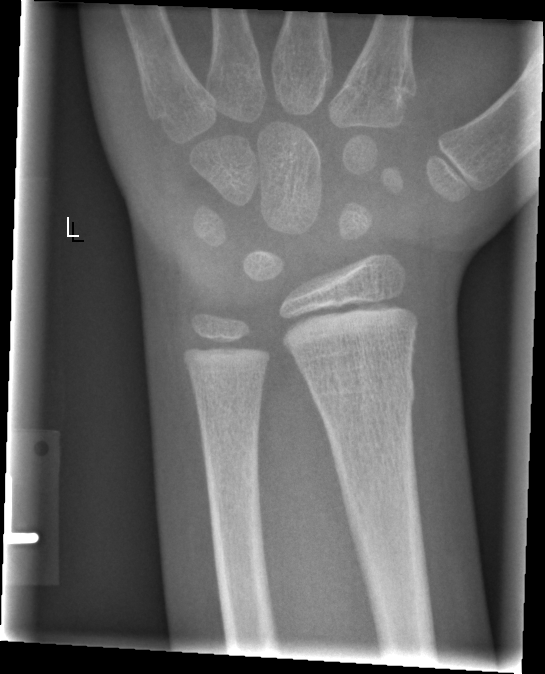
PA/AP; left wrist XR; 6.8-year-old boy; 545 x 674 px:
* Coordinates are [x1, y1, x2, y2] in image pixels.
* Bone fracture: 305 366 419 417.
* Fracture classified AO/OTA 23r-M/2.1.